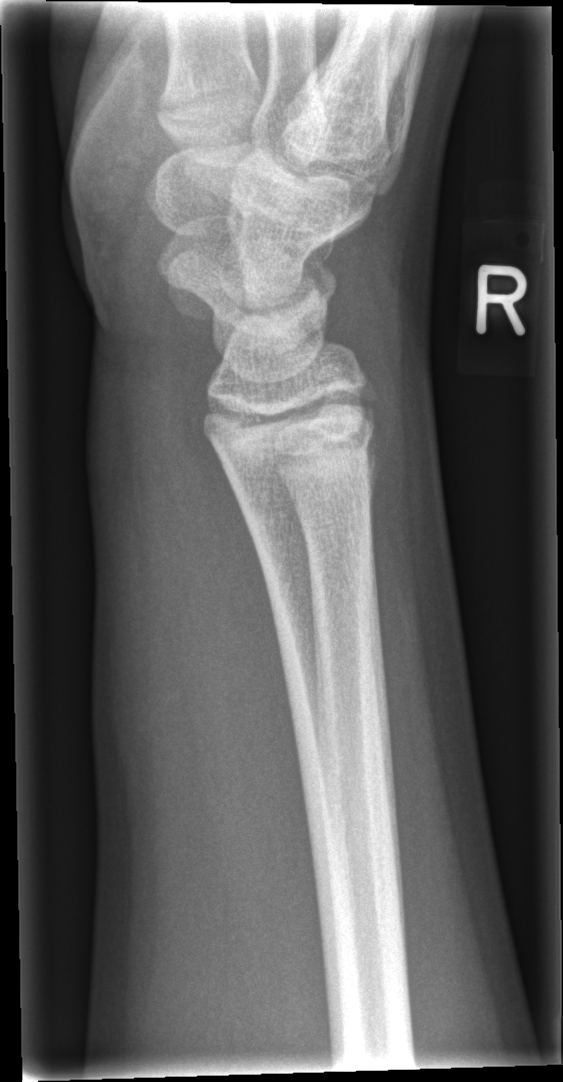
Lat view; right wrist plain film; 13.3y M; index exam; findings marked uncertain by the reading radiologist.
Findings: Fracture: none labeled.